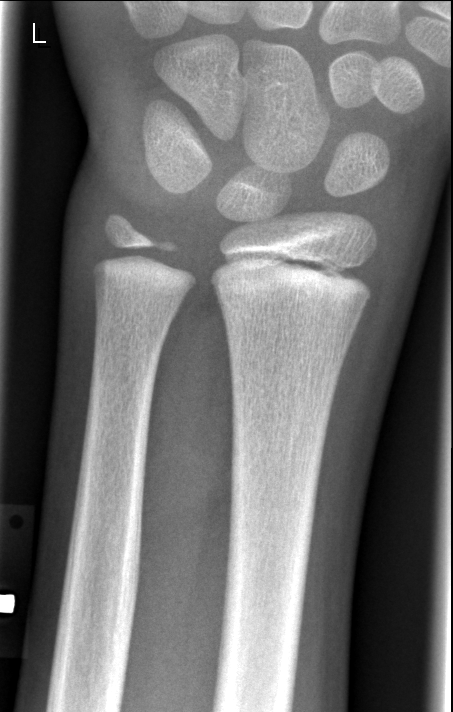
Posteroanterior; left wrist XR; image width 65.2 mm:
• No fracture labeled.